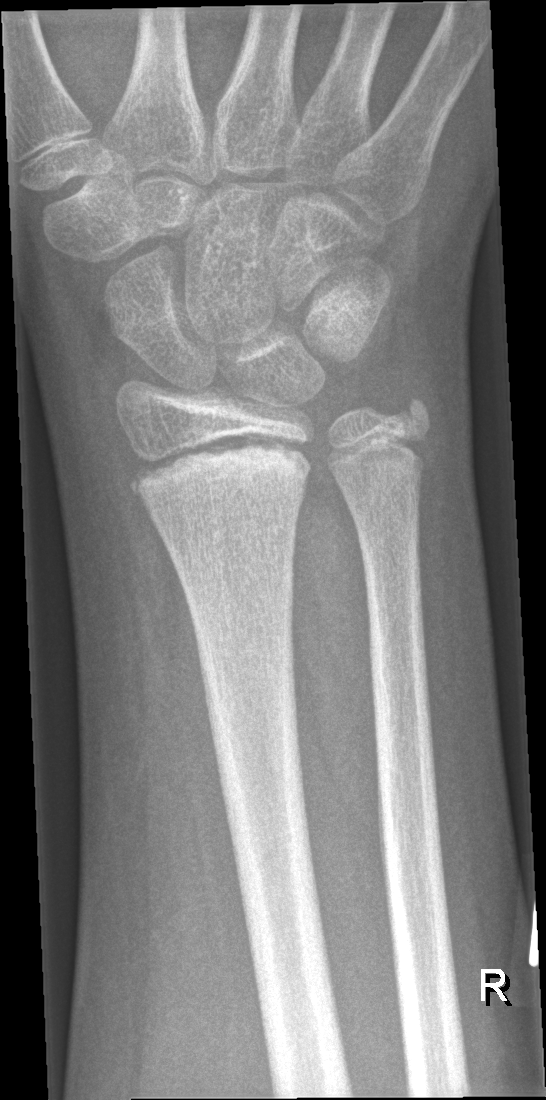

PA/AP view; right wrist X-ray:
(coordinates are [x1, y1, x2, y2] in image pixels)
Q: Any fracture seen?
A: Bone fracture — (122, 430, 316, 503)
Q: AO code?
A: AO/OTA classification: 23r-E/2.1